Left wrist radiograph, lateral view, acquired on Siemens, 527 by 1272 pixels 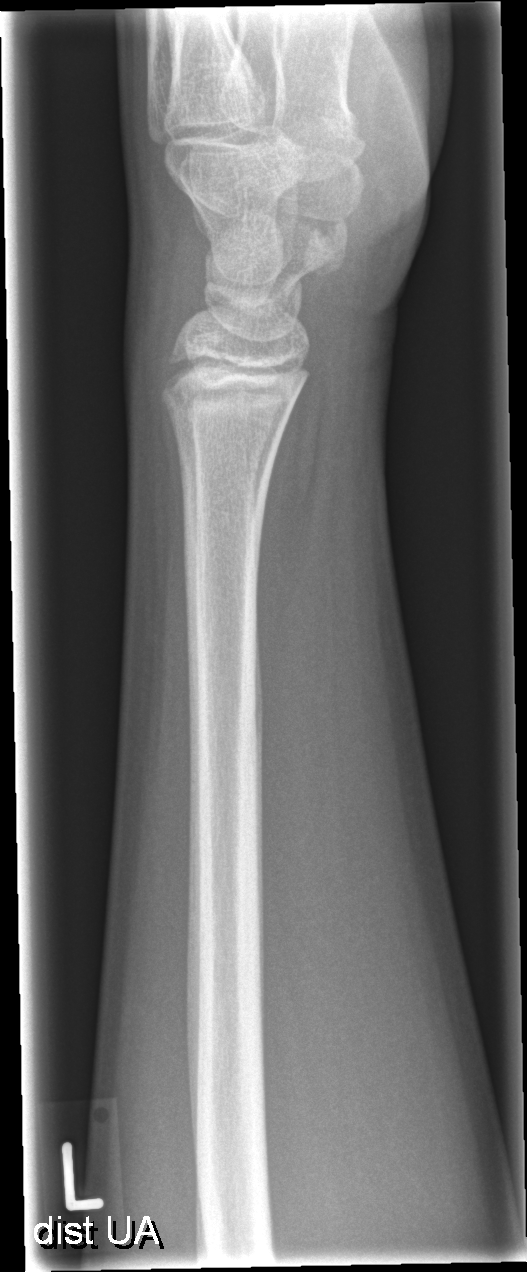

* No fracture annotation.